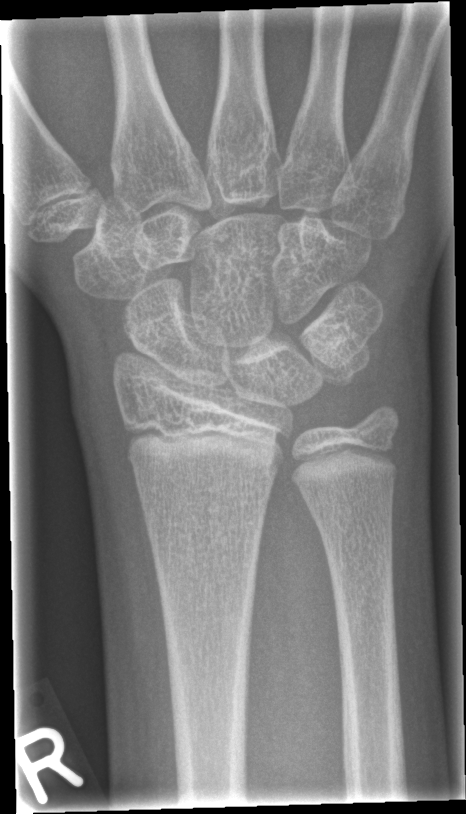

PA/AP view, R pediatric wrist radiograph, 466 by 814 pixels —
Fx: none labeled